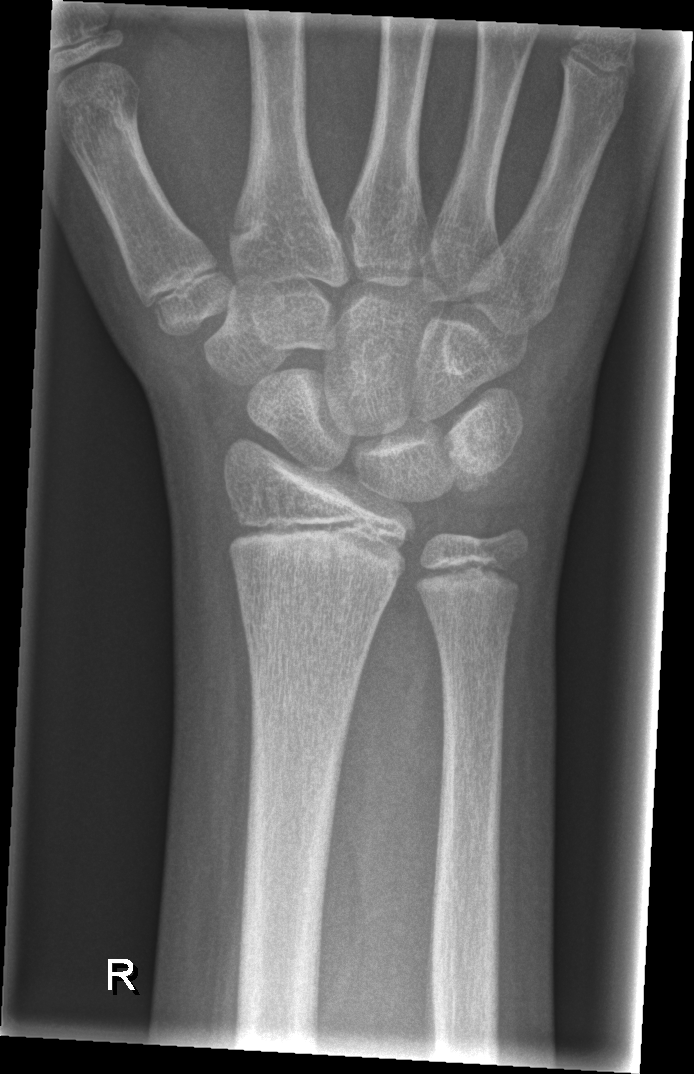

PA projection; Rt wrist plain film; pediatric patient (male, age 12.8).
{
  "fracture": "none labeled"
}